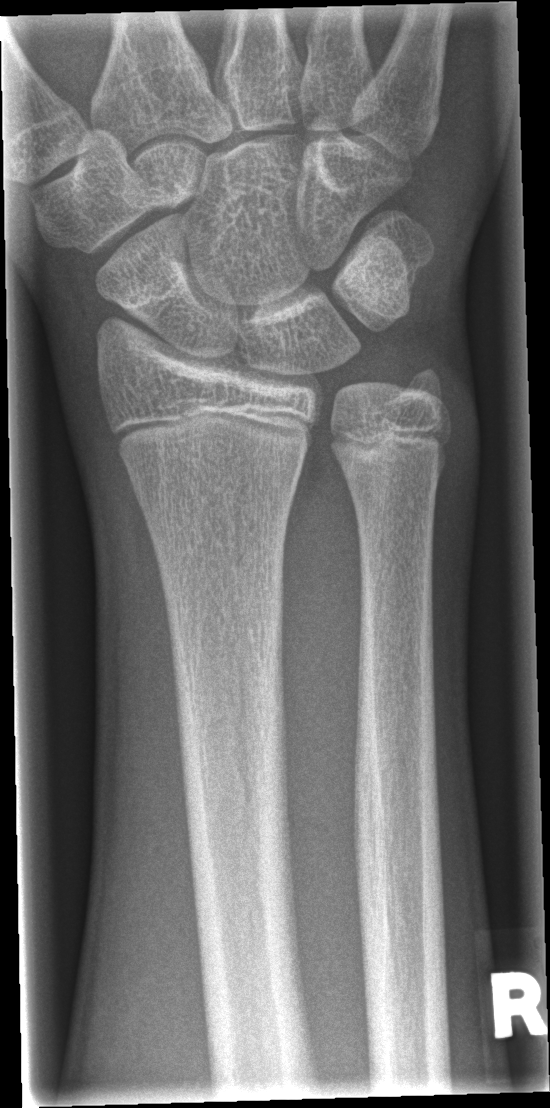
Rt wrist plain film, PA, pediatric patient (male, age 13.6).
Findings: No fracture annotation.